Right wrist radiograph · age 14 y, male.

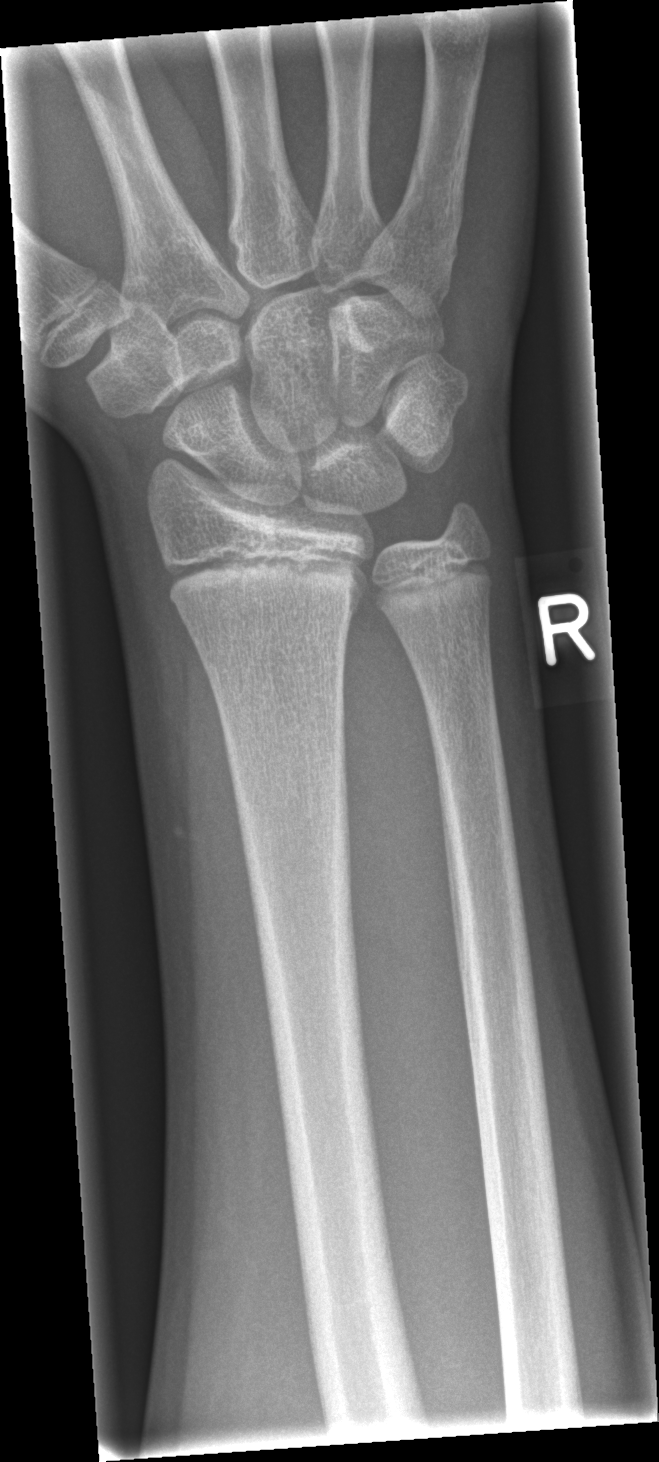
- Fx: none.